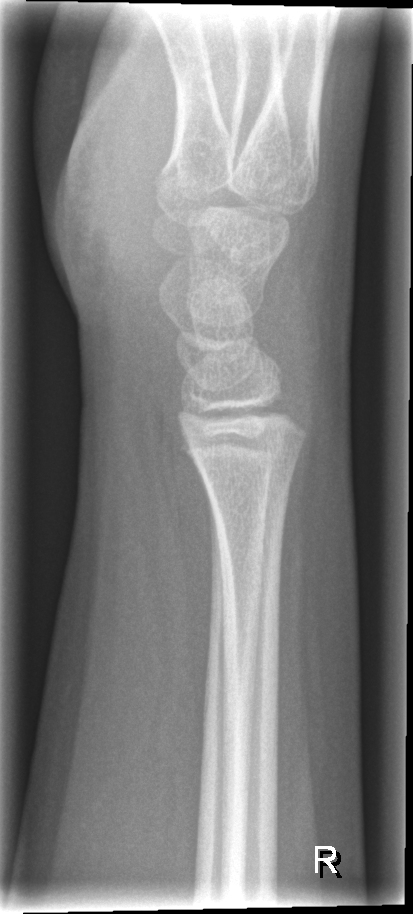 Right pediatric wrist radiograph | lat:
Fx = none labeled